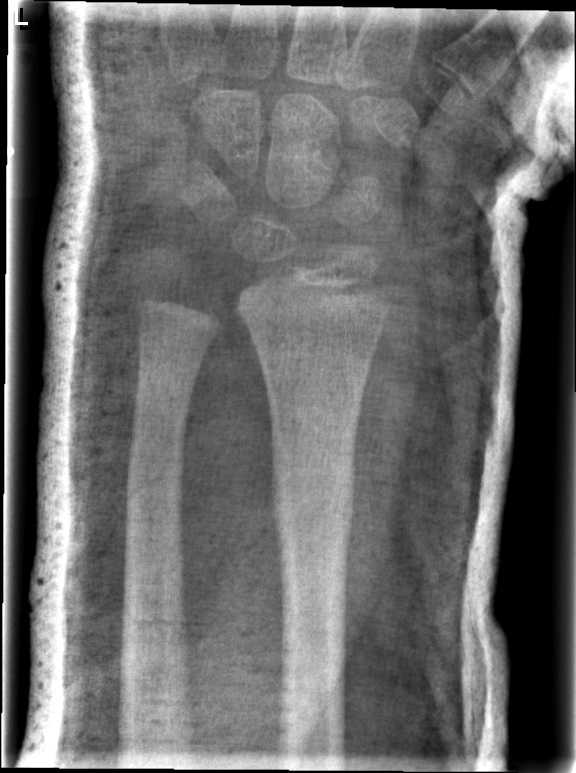 AP projection · Lt wrist XR · 6.9y F:
{
  "_coords": "coordinates are [x1, y1, x2, y2] in image pixels",
  "ao": "23-M/2.1",
  "fracture": "1 @ bbox(267, 470, 358, 538)"
}